R plain radiograph of the wrist | lateral projection | 17.1y M | index exam | detector: Siemens: 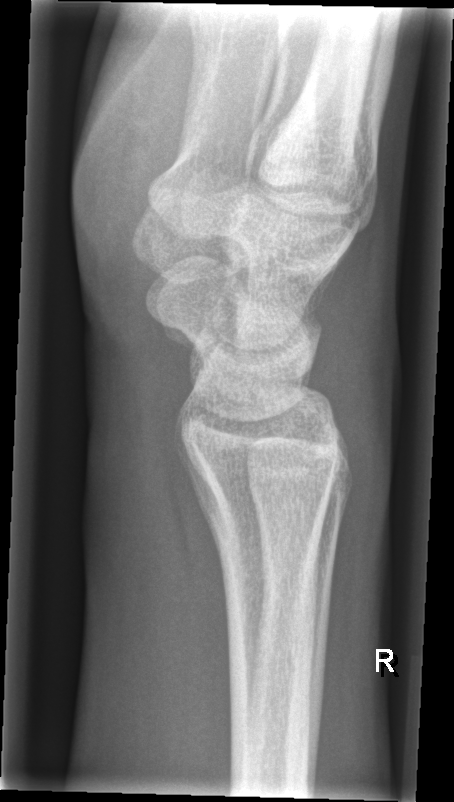 • No fracture annotation.